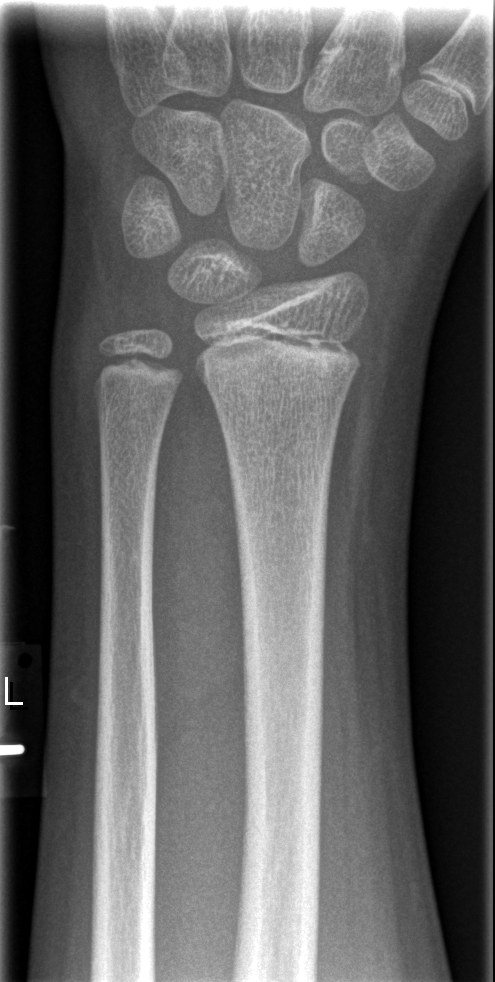 Lt wrist plain film, posteroanterior view
• Fx present but not clearly seen in this view.